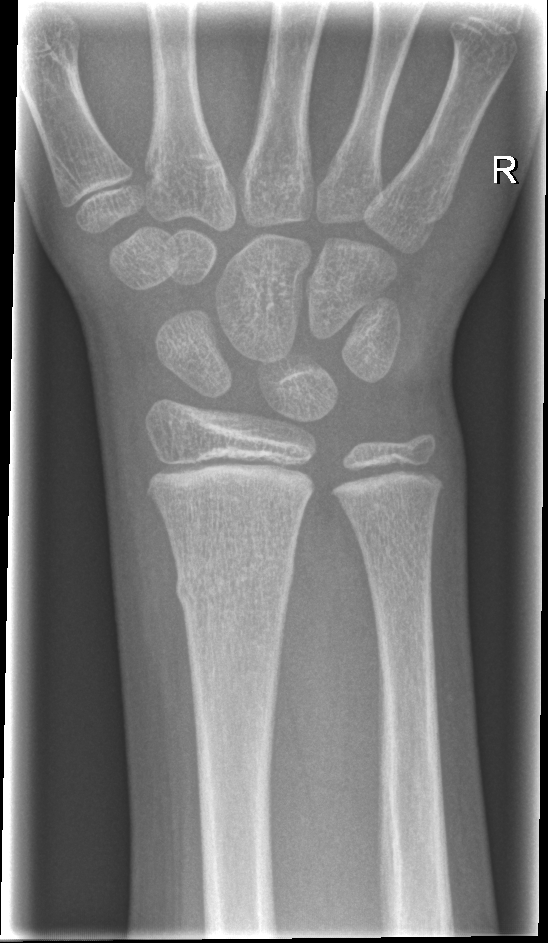 AP view, R wrist X-ray, Siemens —
Fx: 172 554 295 611
AO classification: 23r-M/2.1